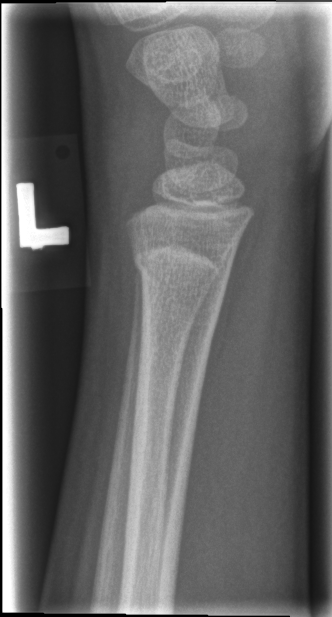

Lateral view · wrist XR · 8.1-year-old girl · acquired on Siemens
  ao: 23r-M/2.1
  fracture: 1 @ (127, 234, 235, 304)